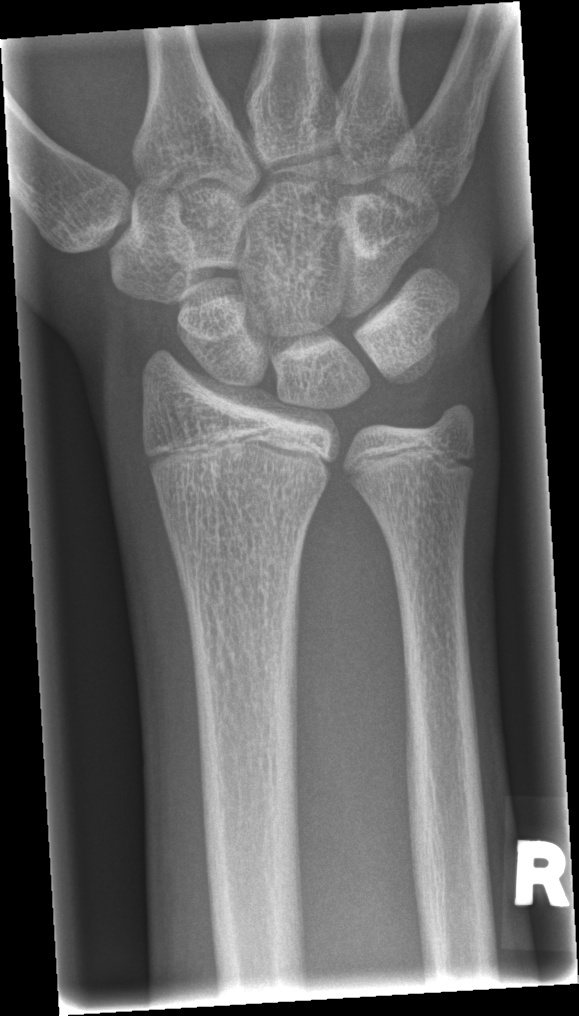

Frontal projection, right wrist plain film, age 15.3 y, male, image 83.4 mm wide:
Q: Fracture present?
A: No fracture annotation